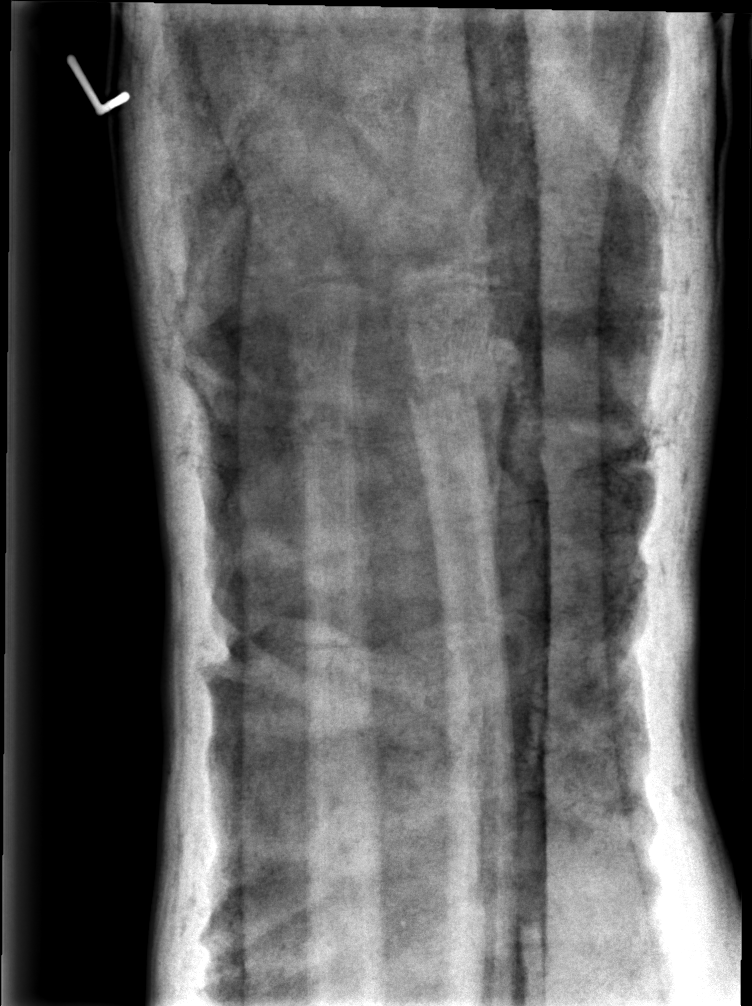 L wrist radiograph; PA/AP projection; 8.9y F; cast present; 752x1006 —
One Fx at <404,356>-<511,413>.
Periosteal thickening: <471,379>-<519,566>.
Fracture classified AO/OTA 23-M/3.1.